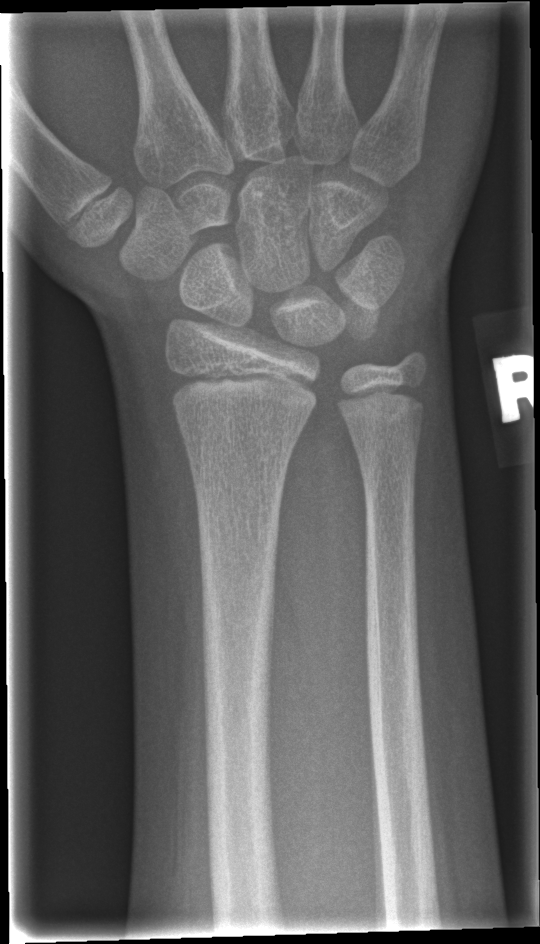
AP projection; R wrist XR.
Bone fracture: none labeled